Rt wrist X-ray | lat projection | image size 473x936 —
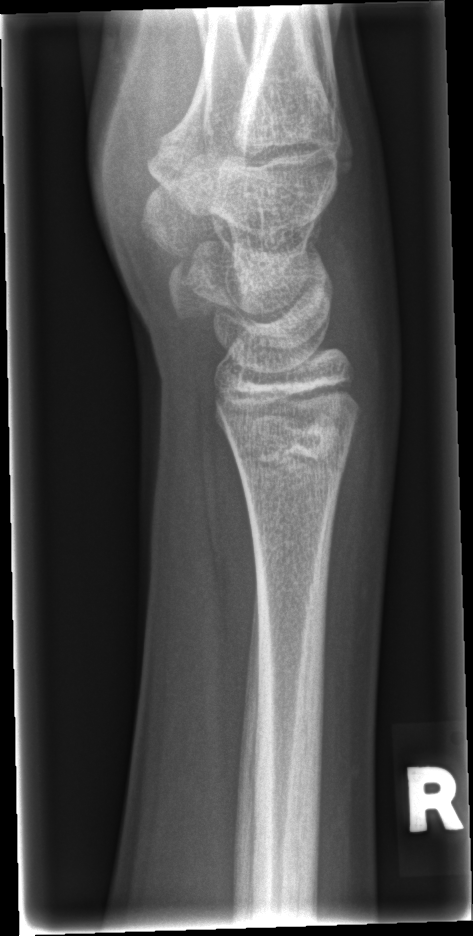 Fx: none labeled